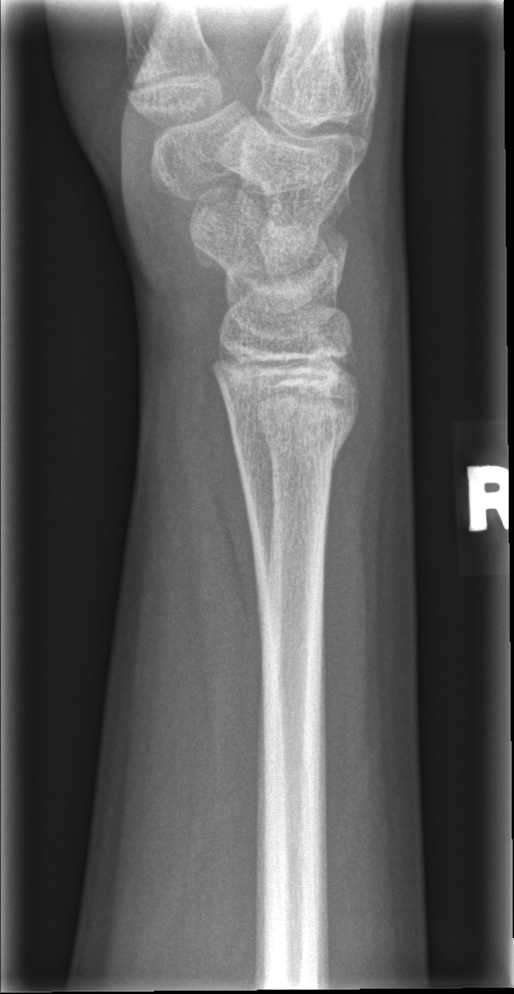

Lateral view | Rt wrist X-ray | initial study | image 74.0 mm wide
AO code 23r-M/2.1; 23u-E/7.
Bone fracture — <224,404>-<361,483>.